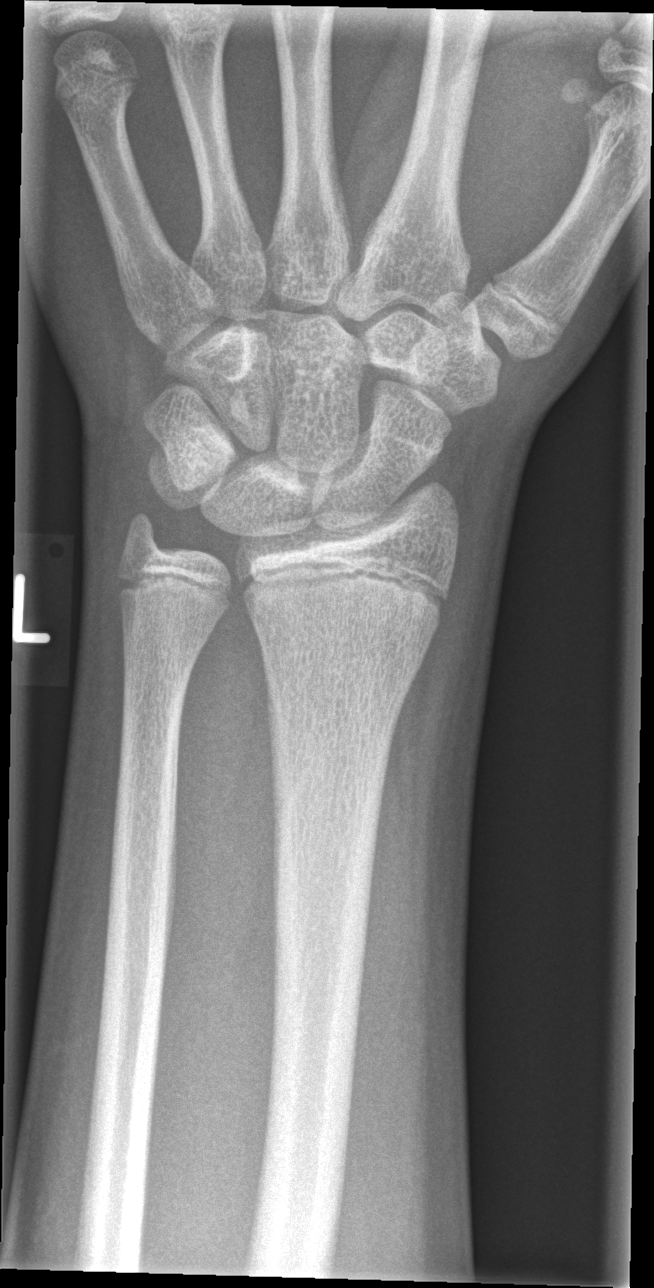
L wrist radiograph · PA projection · 13.8y M · acquired on Siemens.
Fracture: none labeled